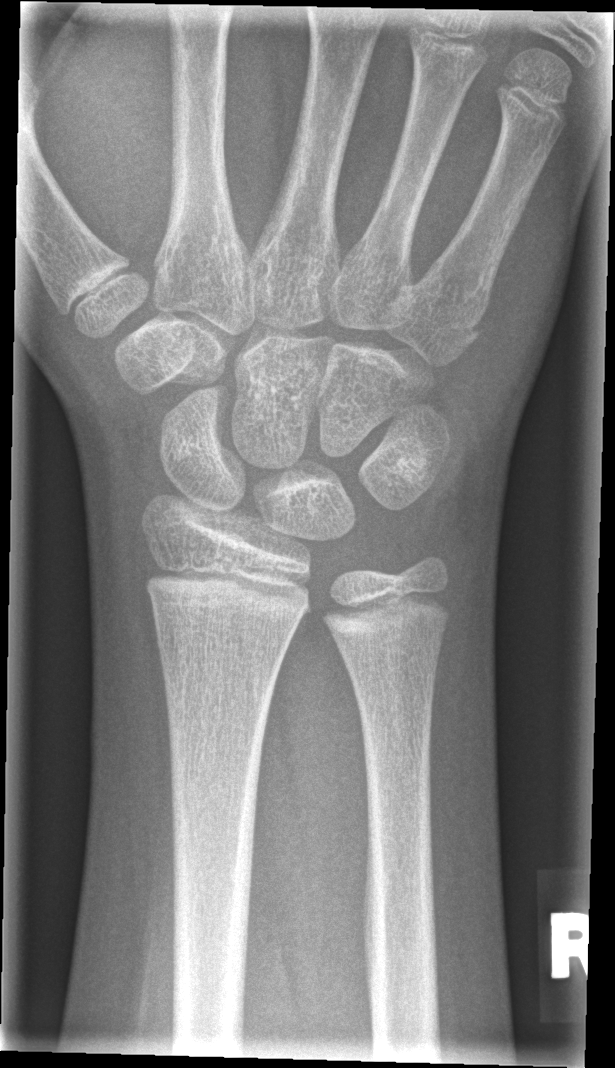

R plain radiograph of the wrist, AP, 12.4-year-old boy, 615 by 1068 pixels:
* No fracture labeled.